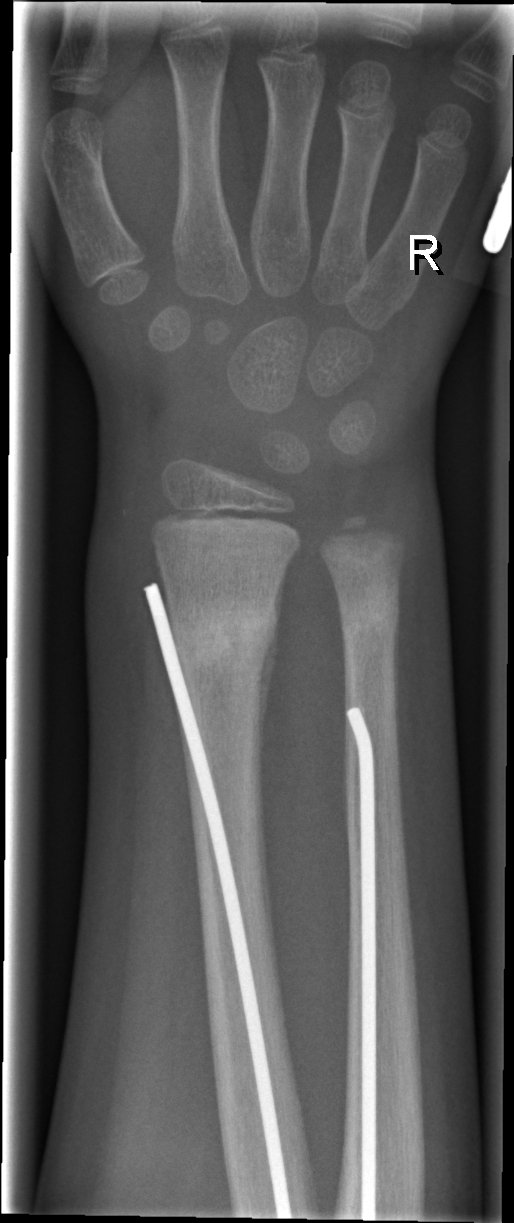 Right wrist plain film | posteroanterior projection | 5.4y M
• Metallic implant identified at 141,580,293,1219
  343,704,378,1221.
• Periosteal thickening identified at 259,568,285,773.
• AO/OTA classification: 23-M/2.1.
• Osteopenia.
• Fx — 164,597,286,665 | 336,585,403,636.